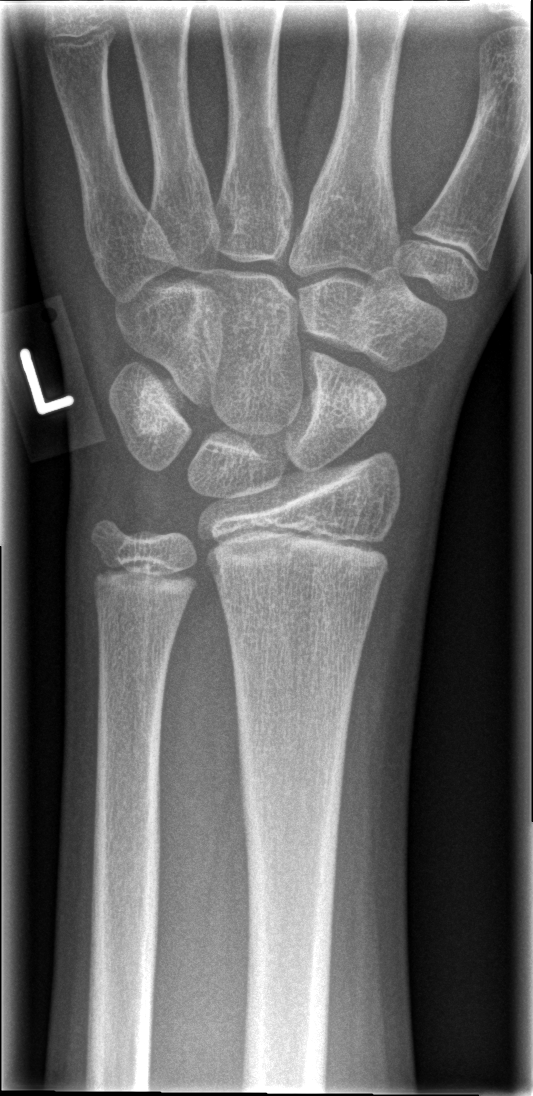

Posteroanterior view | left wrist XR | pediatric patient (boy, age 12) | detector: Siemens:
Fracture: none labeled.